AP projection; left wrist plain film; 753 by 1334 pixels
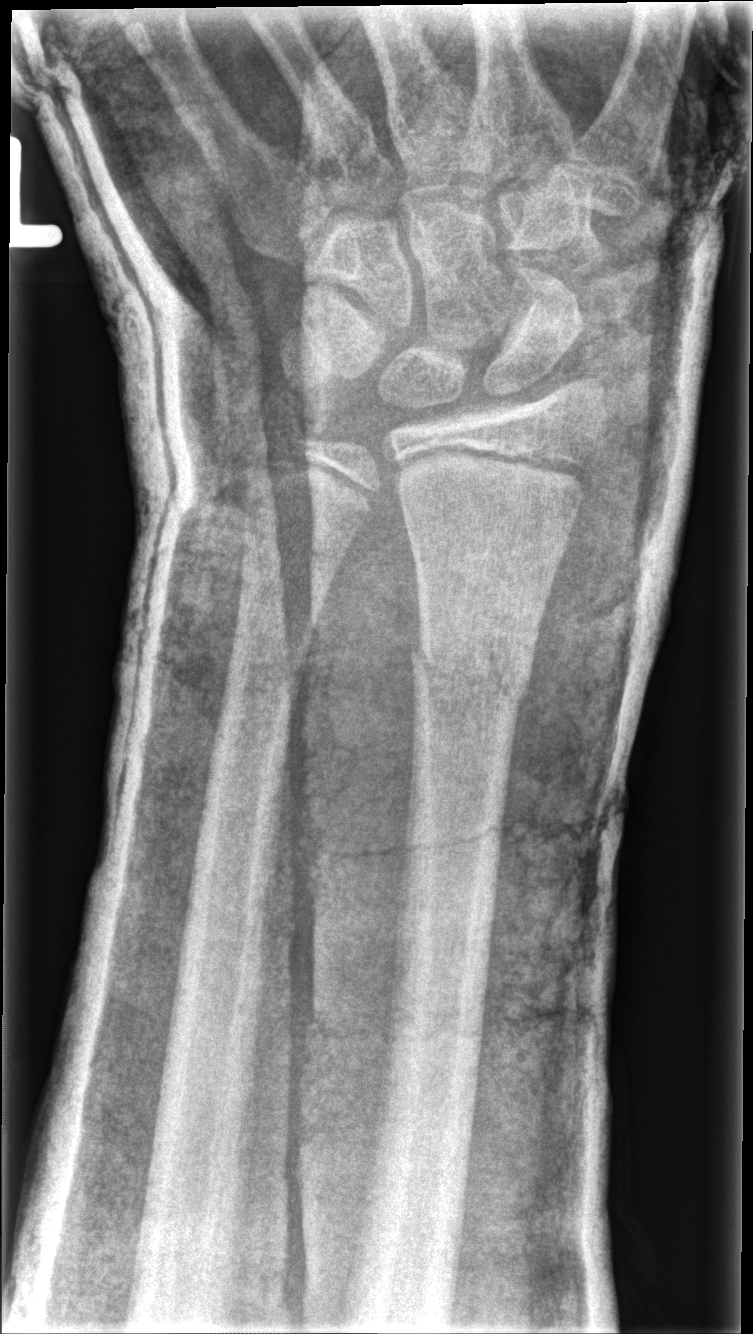

AO/OTA classification: 23r-M/3.1; 23u-E/7.
Bone fractures — [408, 614, 538, 716], [238, 381, 317, 454].